R wrist plain film, lateral projection, male, 8.2 yo — 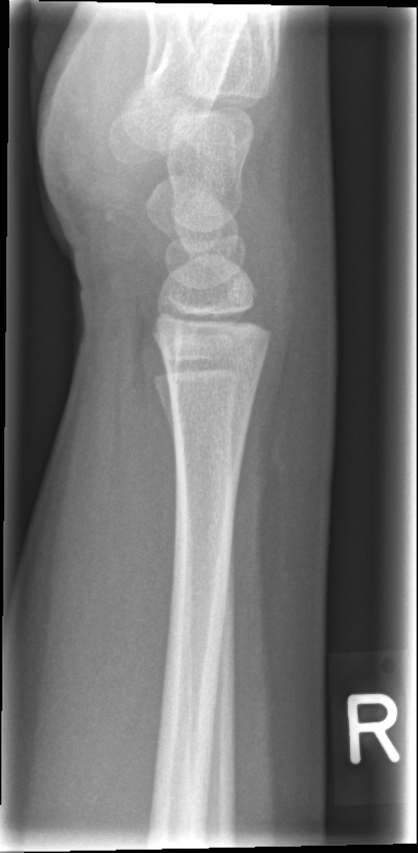

Q: Locate any fractures.
A: No fracture bounding box